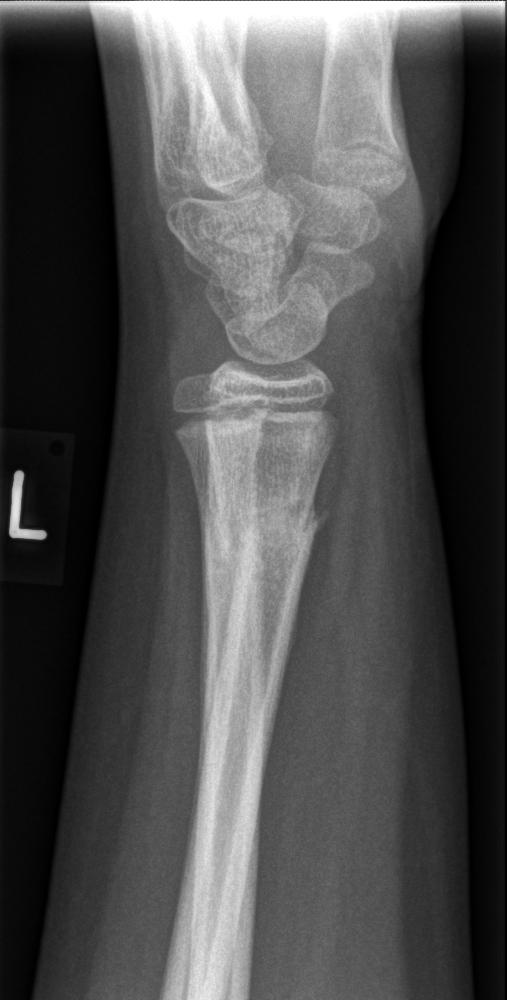

Lat view; left wrist XR; Siemens.
Osteopenic.
Fx identified at [x1=203, y1=490, x2=332, y2=568].